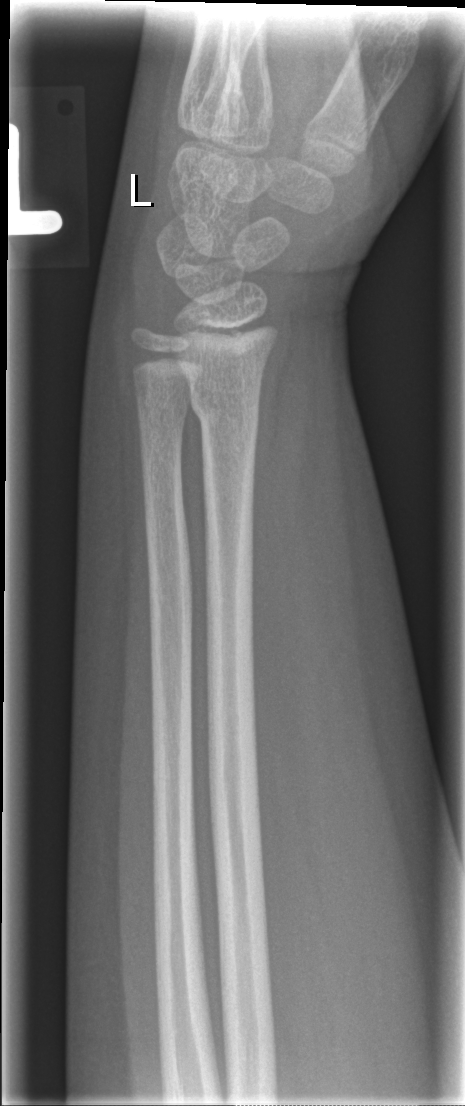 Left wrist radiograph | lateral | pediatric patient (girl, age 7):
AO/OTA: 23r-M/2.1
Fx: [187, 380, 266, 439]